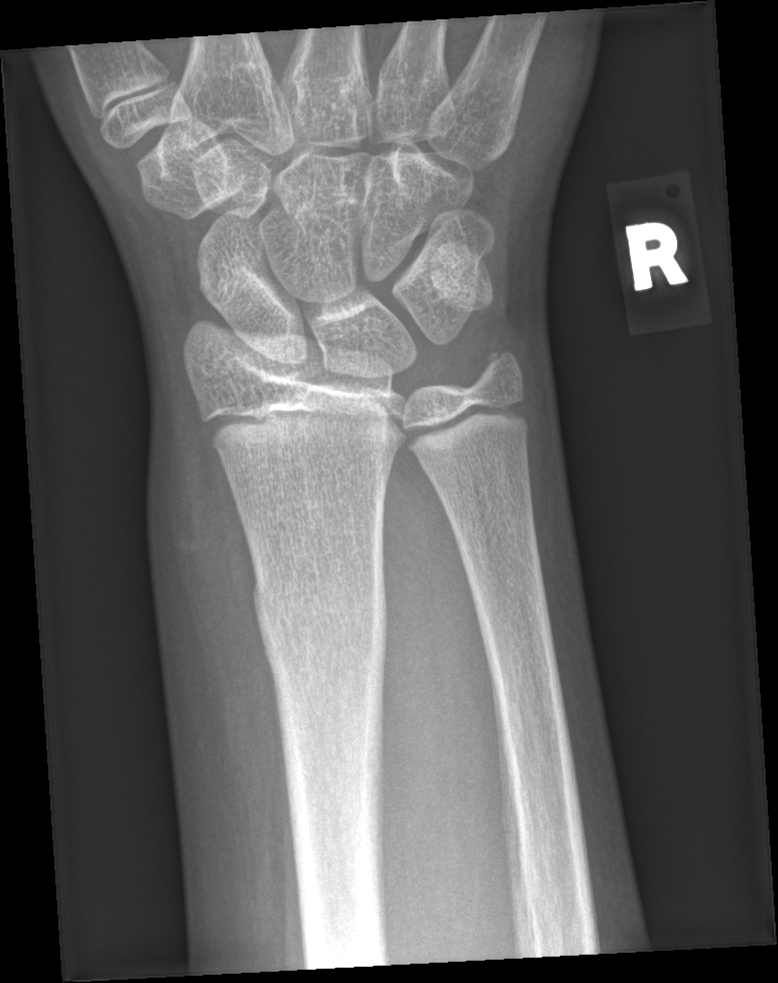

PA/AP projection, Rt wrist radiograph, acquired on Siemens
FINDINGS — Bone fracture identified at (250, 571, 392, 666); (470, 342, 527, 395). Soft-tissue finding identified at (142, 370, 263, 668). AO/OTA classification: 23r-M/2.1; 23u-E/7.